Rt wrist XR | lateral | 7.6y M | 350x698:

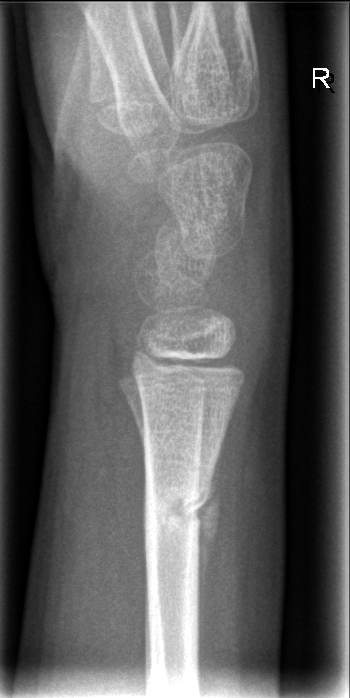

Q: Bone density?
A: Decreased bone density (osteopenia)
Q: Fracture present?
A: Fracture: [139, 476, 215, 540]
Q: Is there periosteal reaction?
A: Periosteal thickening identified at [195, 463, 221, 687]
Q: AO code?
A: AO code 23r-M/3.1; 23u-M/2.1